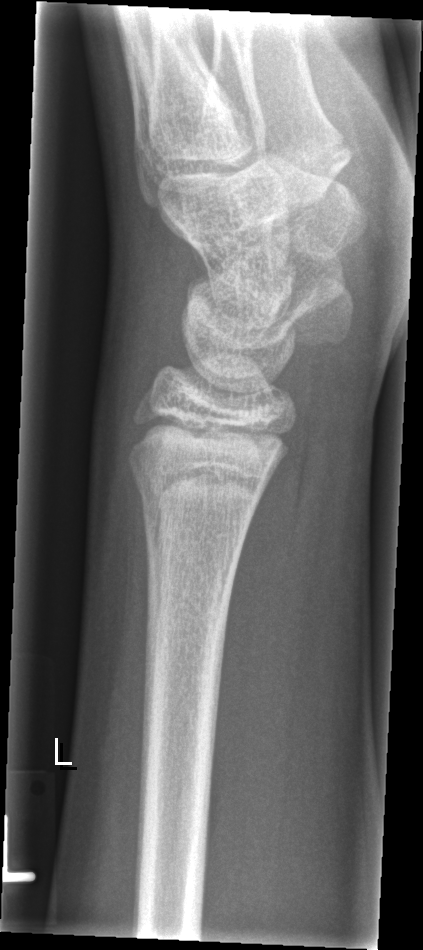 Left wrist plain film; lateral view; 11.1-year-old female; index exam; 60.9 mm image width —
Q: AO code?
A: AO code 23r-M/2.1
Q: Is there a fracture?
A: One fracture at bbox(128, 458, 261, 533)